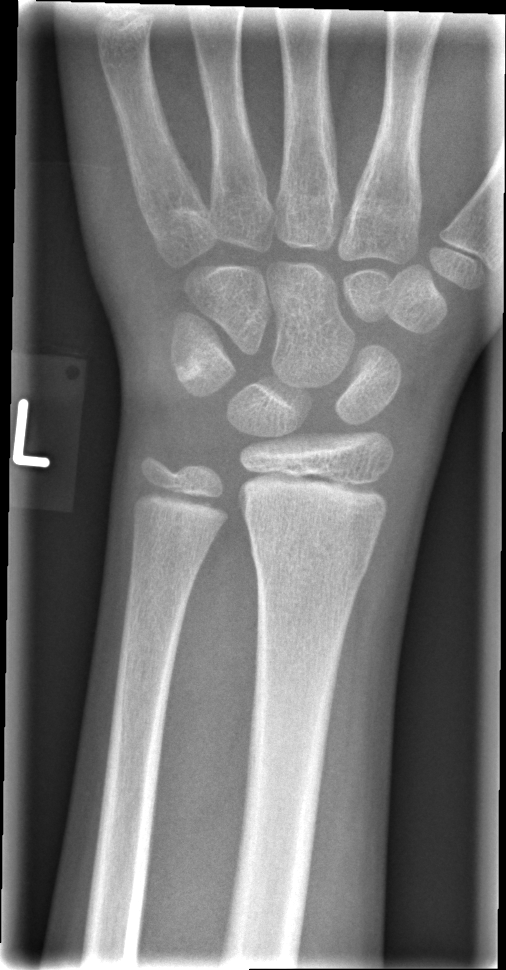 Frontal | left plain radiograph of the wrist | boy, 9.6 yo:
• Fracture: [249, 534, 372, 585].
• AO code 23r-M/2.1.